Posteroanterior; right wrist X-ray
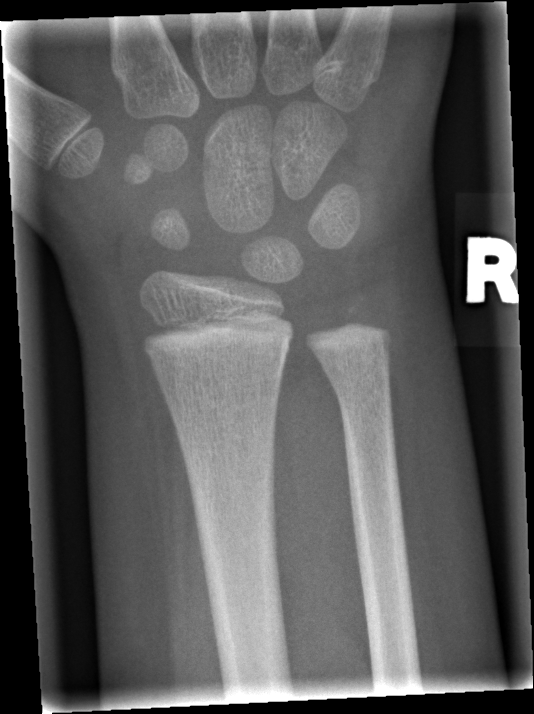 FINDINGS: Fx: none.